R wrist X-ray | posteroanterior | detector: Siemens 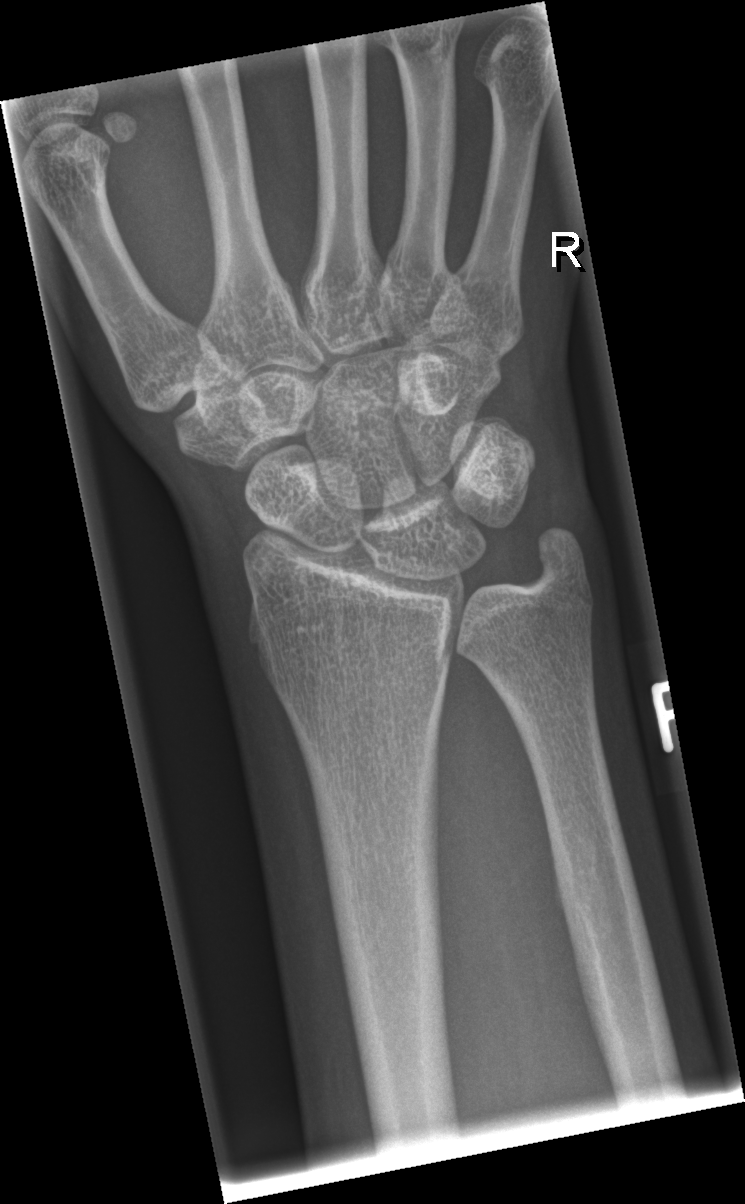
FINDINGS: No fracture bounding box.